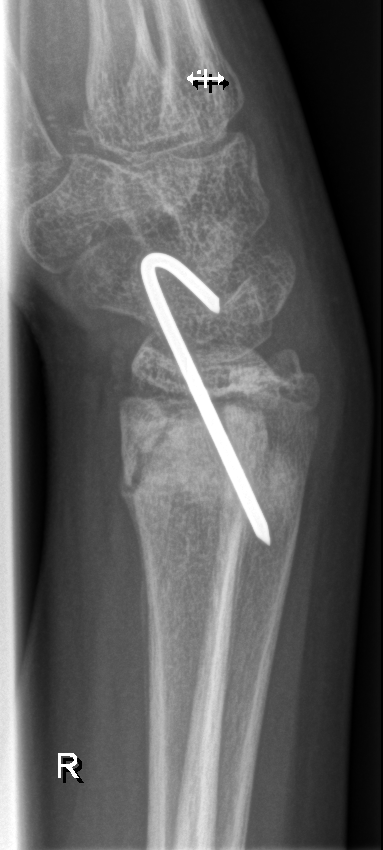

Lateral · right wrist plain film · image 55.2 mm wide
Metallic hardware = 1 @ 137,248,274,549
AO code = 23-E/2.1; 23u-M/2.1
Fx = 110,378,283,502
  237,452,310,508
Periosteal new bone = 139,533,151,817